R pediatric wrist radiograph | lat view | age 10.1 y, girl | index exam | image size 443x812
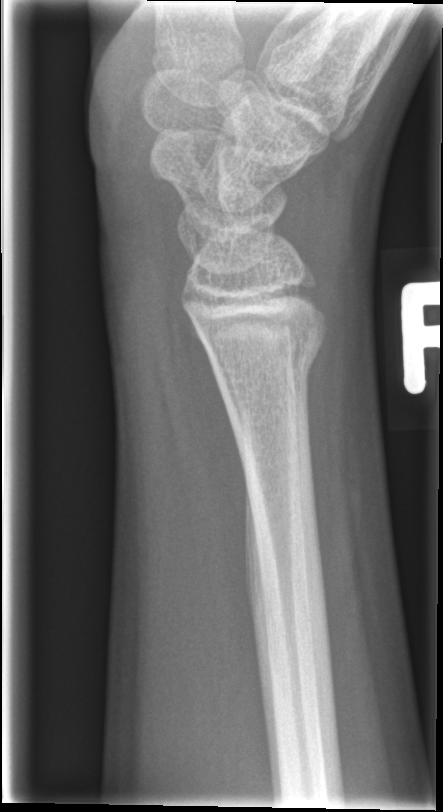

{
  "fracture": "bbox(207, 330, 329, 408)",
  "ao": "23r-M/2.1"
}